PA projection, left wrist X-ray, age 13.2 y, female.
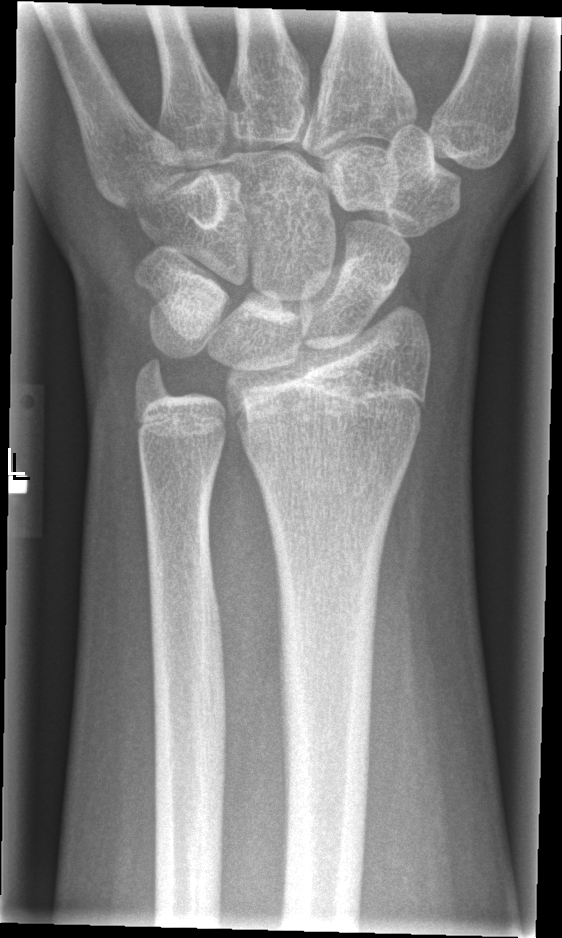

Q: Is there a fracture?
A: No Fx annotated